Lateral view, right plain radiograph of the wrist, pediatric patient (girl, age 7.6), 450 by 944 pixels 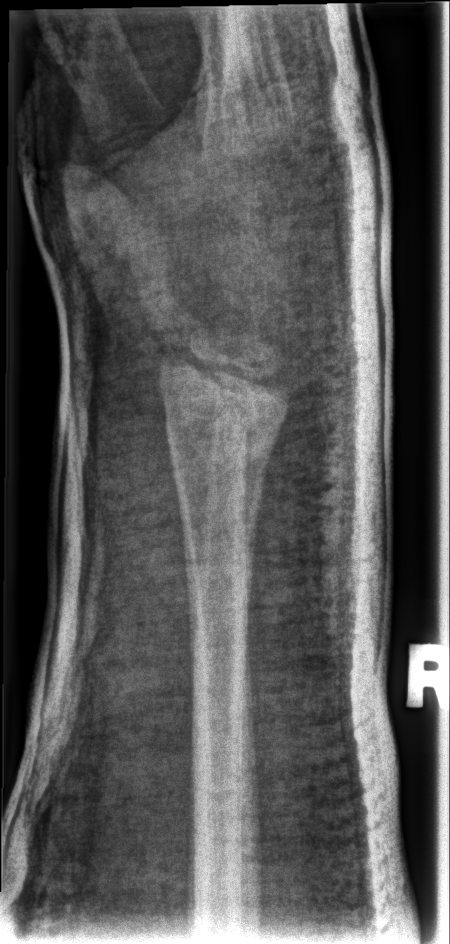 FINDINGS: Fracture classified AO/OTA 23r-M/3.1; 23u-M/2.1. Fx — (left=158, top=385, right=285, bottom=470).